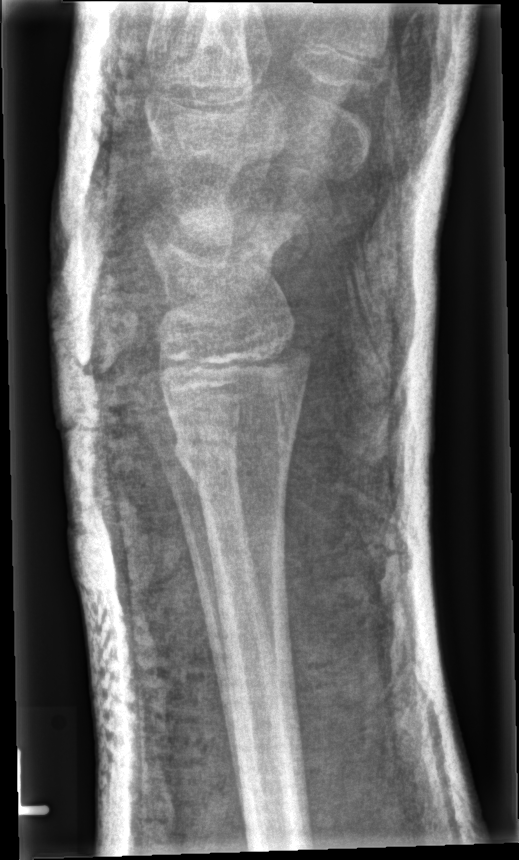 Lateral projection | left wrist pediatric wrist radiograph | 12.6y M | cast in situ | 519x860
  fracture: 1 @ 171 423 299 492